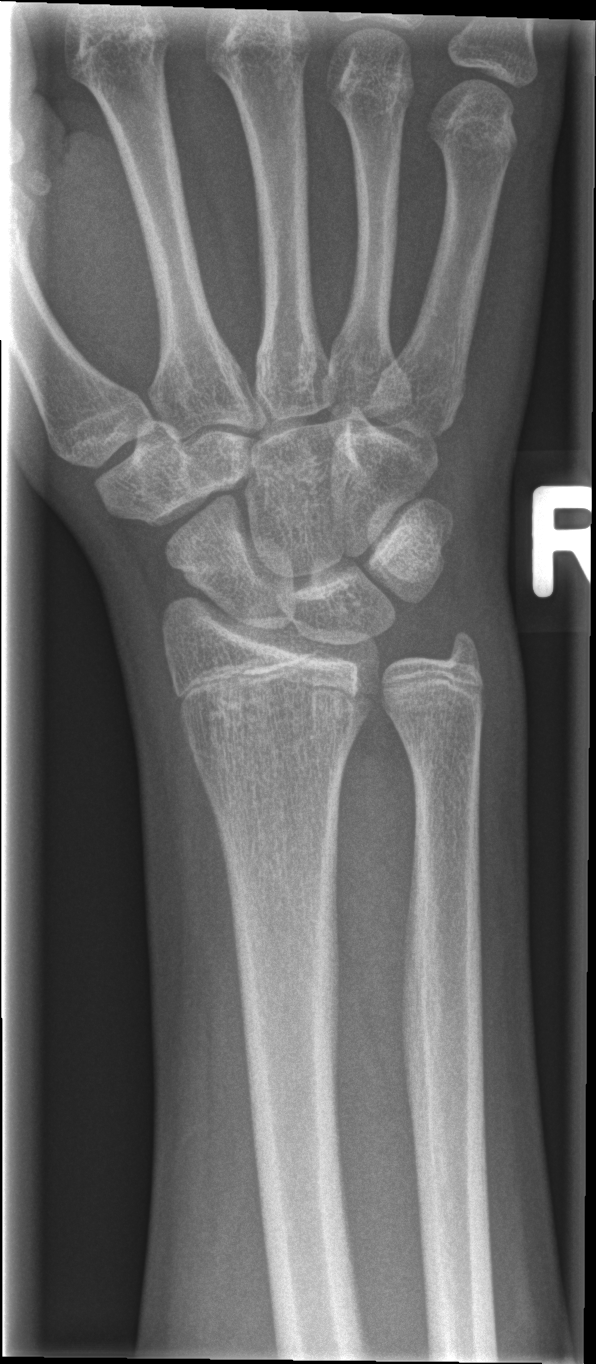 AP projection, right wrist radiograph, pediatric patient (female, age 14.4), 596 by 1364 pixels:
fracture: none labeled